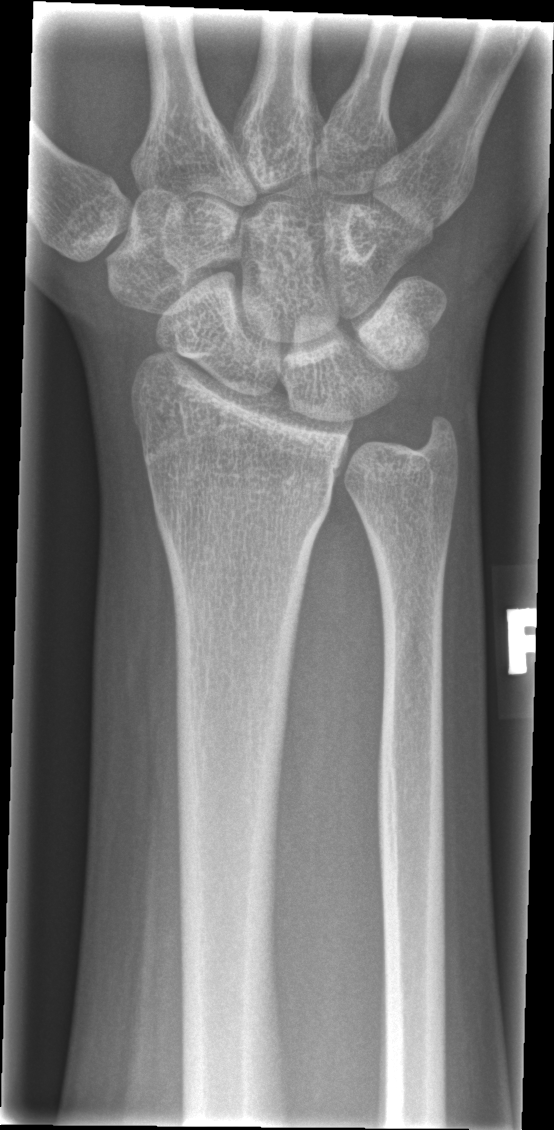 PA/AP view | R pediatric wrist radiograph | image width 79.8 mm
FINDINGS — No Fx annotated.